Left wrist XR, lateral, cast in situ, 609x1182 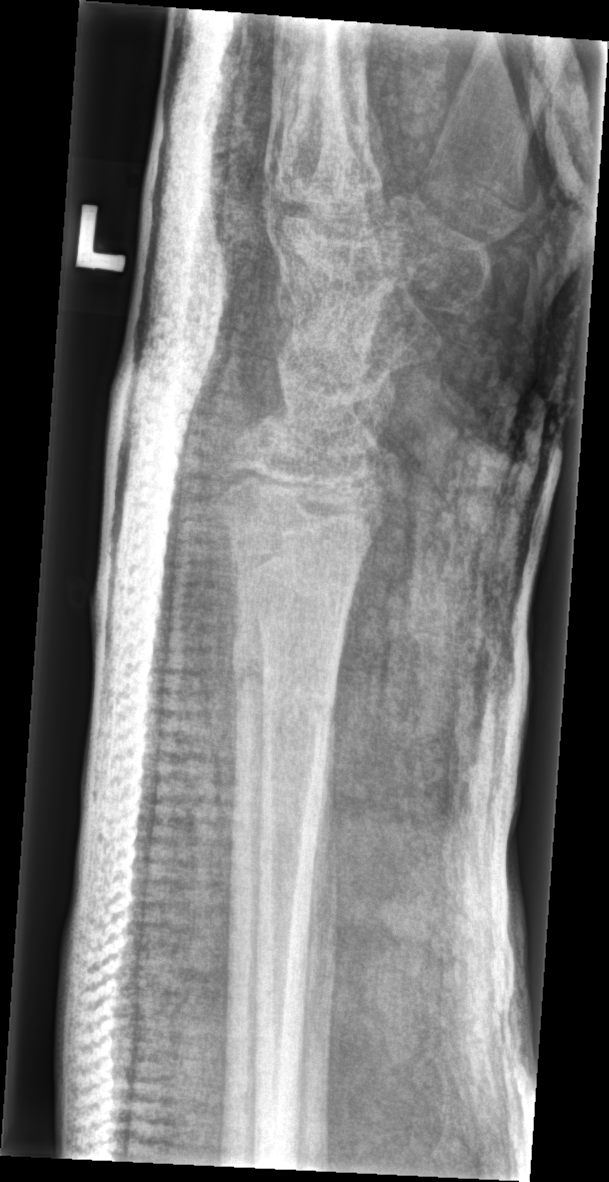

Fracture = 1 @ <222,622>-<341,737>
AO/OTA = 23r-M/3.1; 23u-M/2.1